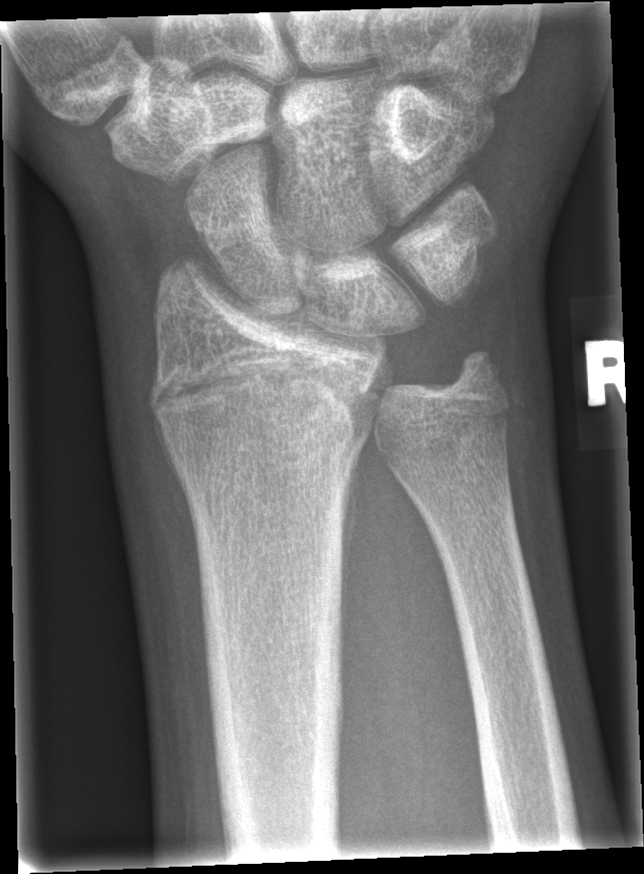 Frontal projection | R pediatric wrist radiograph | age 15.9 y, boy.
(pixel coordinates, top-left origin, xyxy)
periosteal new bone = 1 @ 341,460,358,621
bone fracture = 1 @ 145,342,397,448
AO/OTA = 23r-E/2.1
osteopenia = present